Rt wrist radiograph, lat projection, 15.5-year-old boy, cast in situ, image size 793x1246 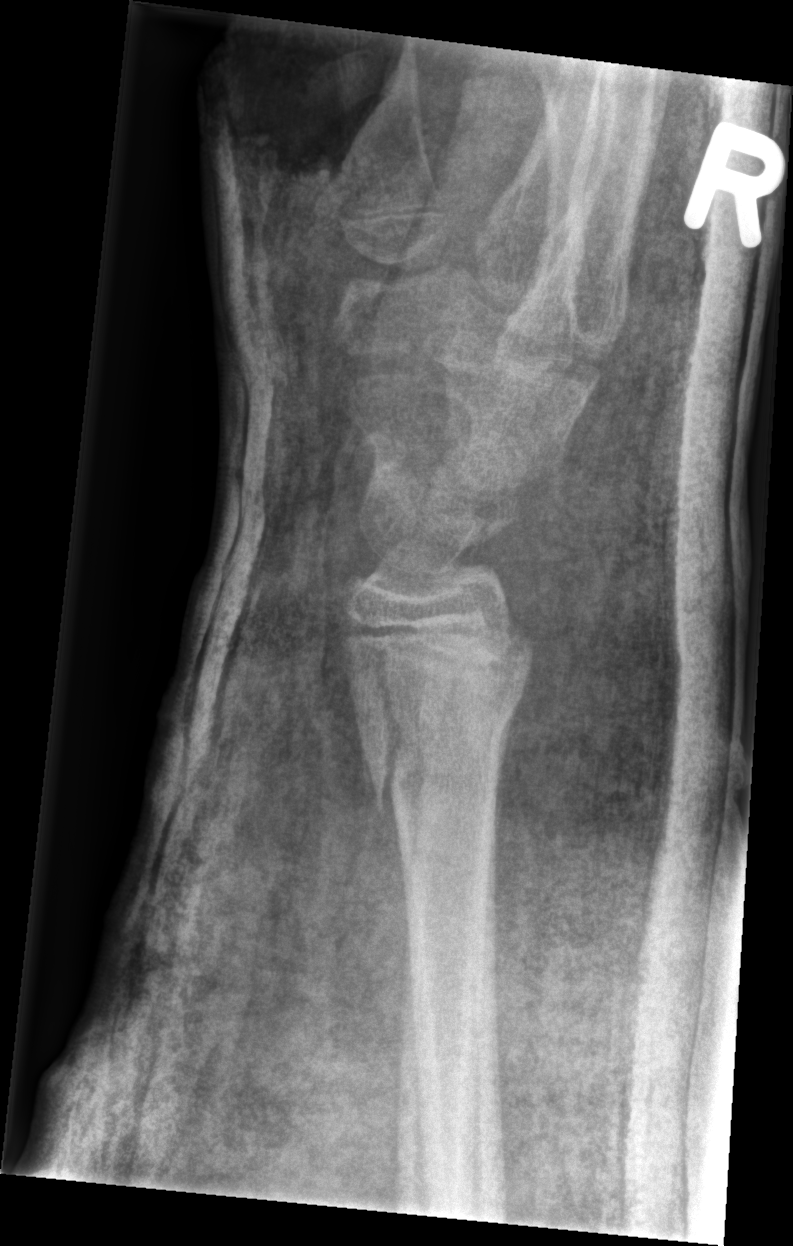
(bounding boxes in image-pixel xyxy)
Q: Fracture present?
A: Bone fracture: (341, 607, 537, 838)
Q: AO code?
A: AO/OTA classification: 23r-E/2.1